Lt wrist X-ray; posteroanterior
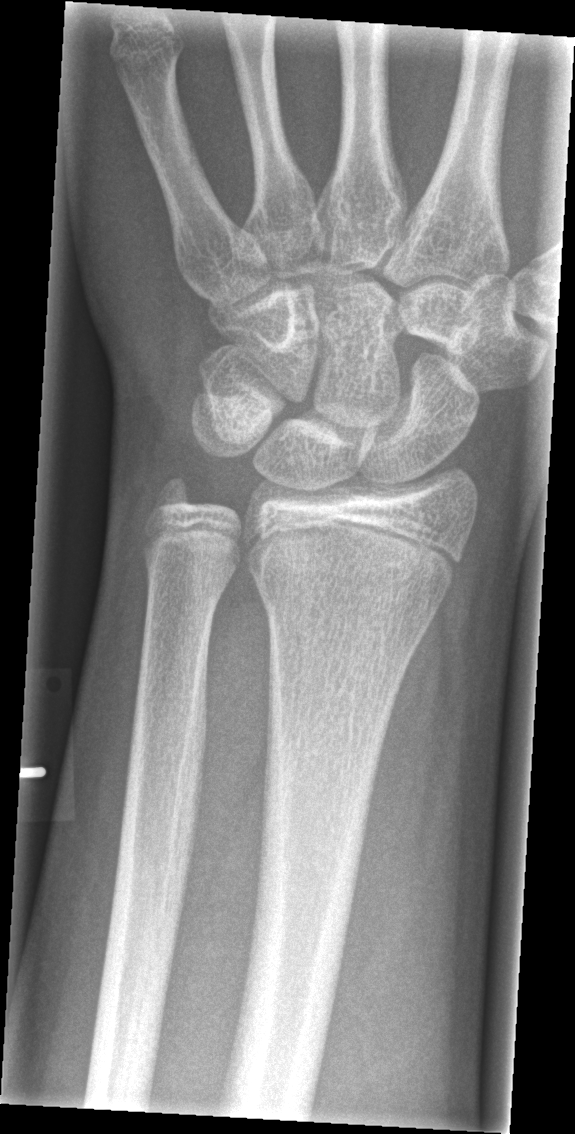 Findings: One fracture at [250, 540, 450, 618]. Fracture classified AO/OTA 23r-M/2.1.